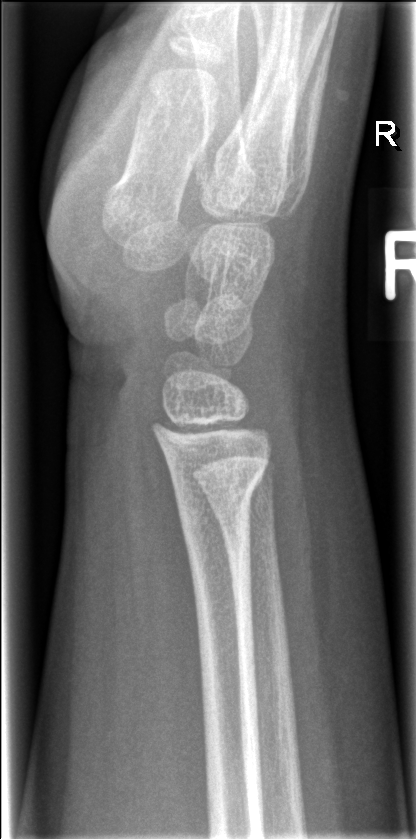 R wrist radiograph; lat
Fx: 171,451,270,531.
AO/OTA classification: 23r-M/2.1.